PA/AP view | left wrist radiograph —
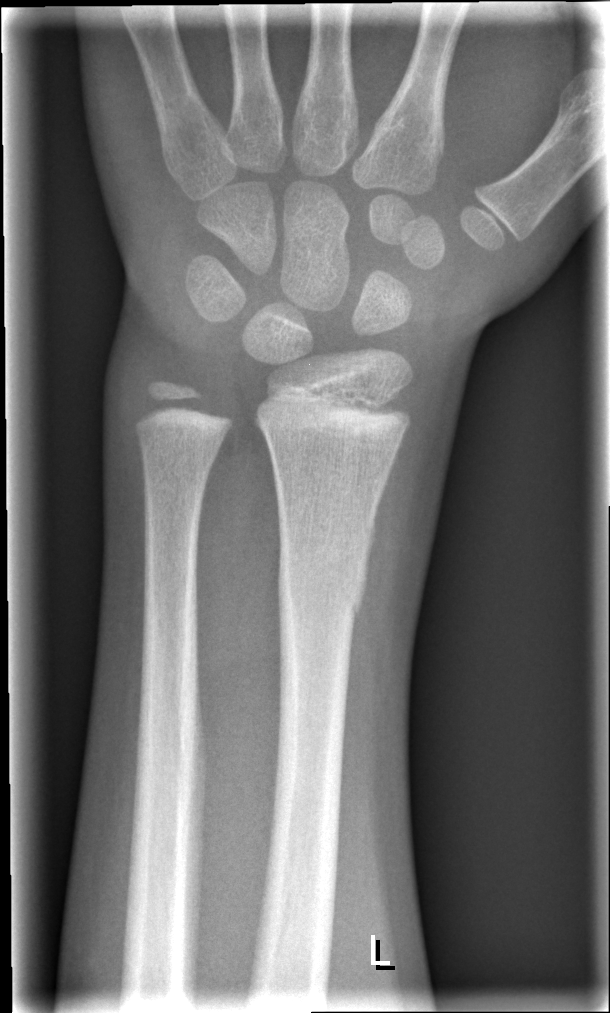 AO/OTA classification: 23r-M/2.1. Fracture identified at [271, 525, 373, 622].